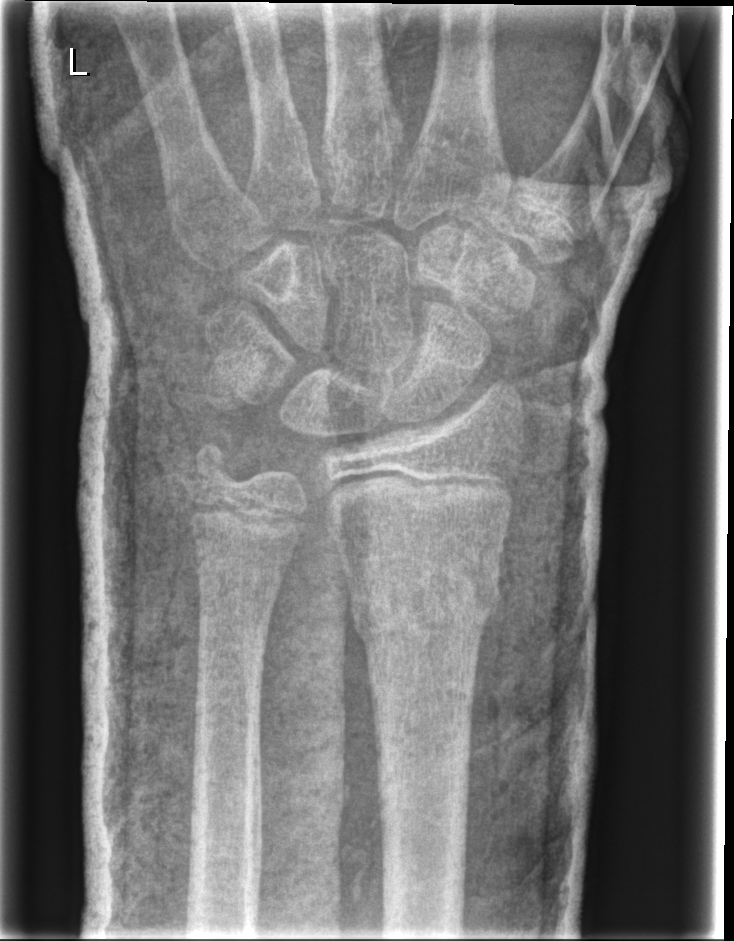
PA projection | left wrist XR | male, 14.2 yo | follow-up study | imaged through cast | 734x941.
(coordinates are [x1, y1, x2, y2] in image pixels)
fracture = [348, 545, 504, 658] [183, 437, 244, 499]